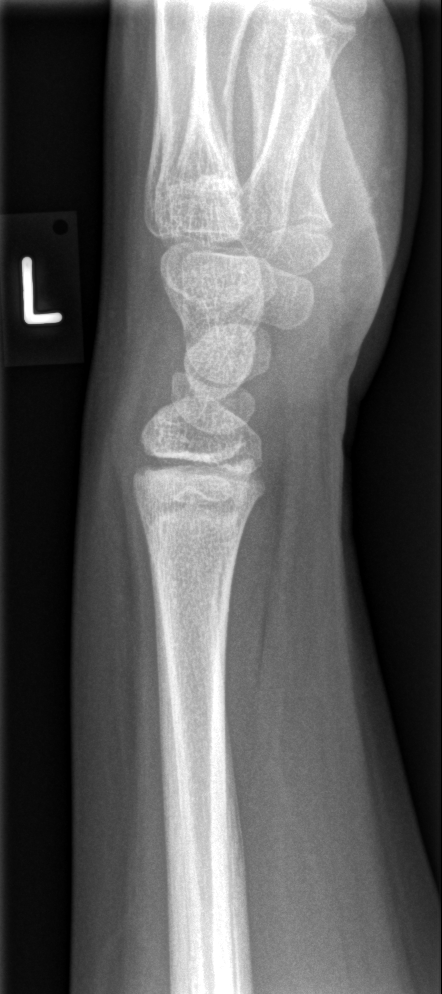 Left wrist XR · lateral view.
FINDINGS — Fx: none.